Lat view; right wrist radiograph
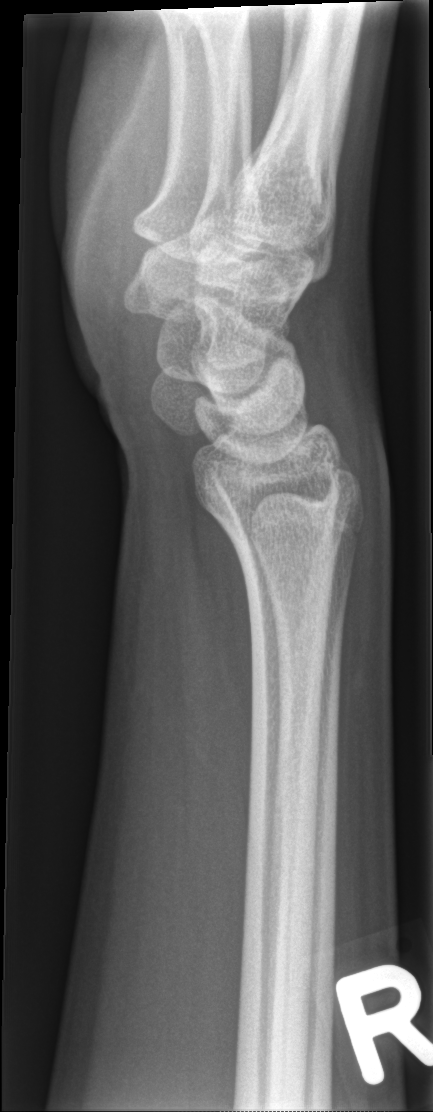 • No fracture bounding box.